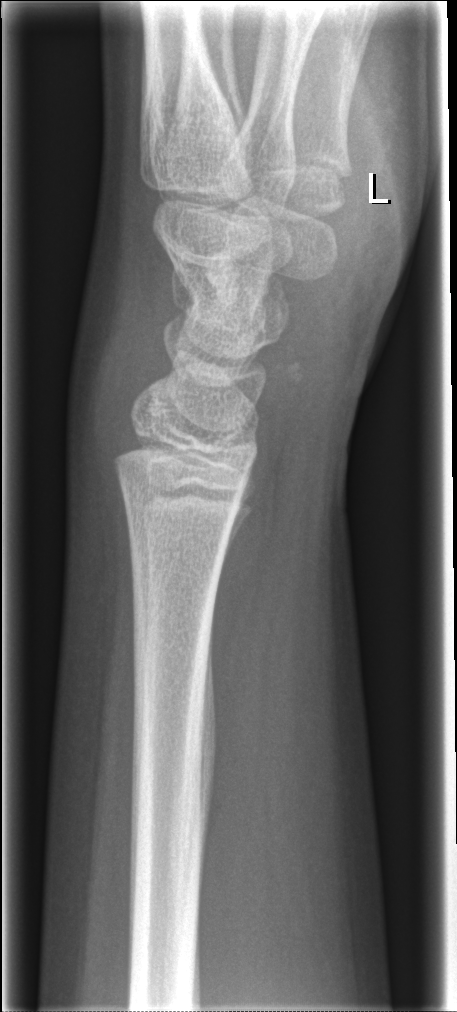
Lt plain radiograph of the wrist, lateral projection, acquired on Siemens, 457 by 1012 pixels
{
  "_coords": "bounding boxes in image-pixel xyxy",
  "boneanomaly": "1 @ bbox(204, 248, 240, 307)",
  "fracture": "none labeled"
}